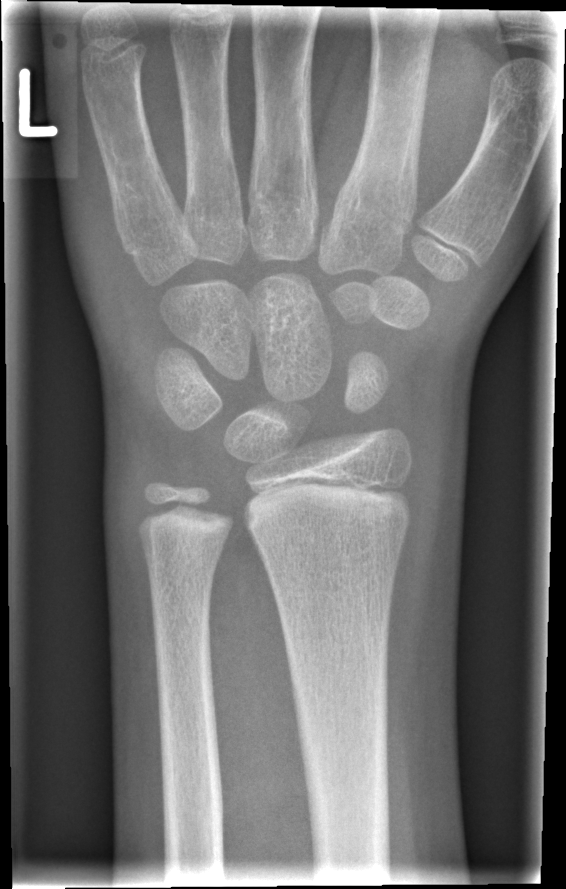 Lt wrist X-ray | posteroanterior.
Fracture: none labeled.